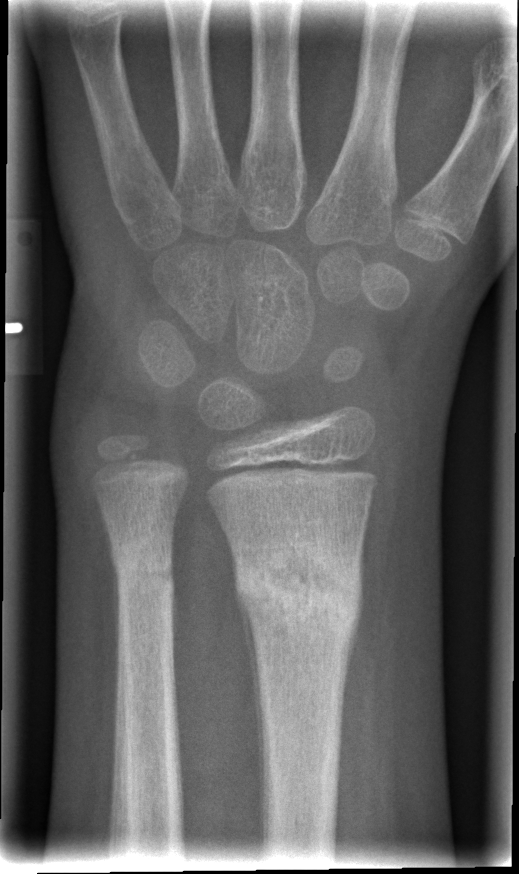
PA projection · L pediatric wrist radiograph · 8.5y M —
fracture = 2 @ (232, 540, 366, 643) (112, 545, 178, 599)
periosteal new bone = (242, 615, 264, 847)